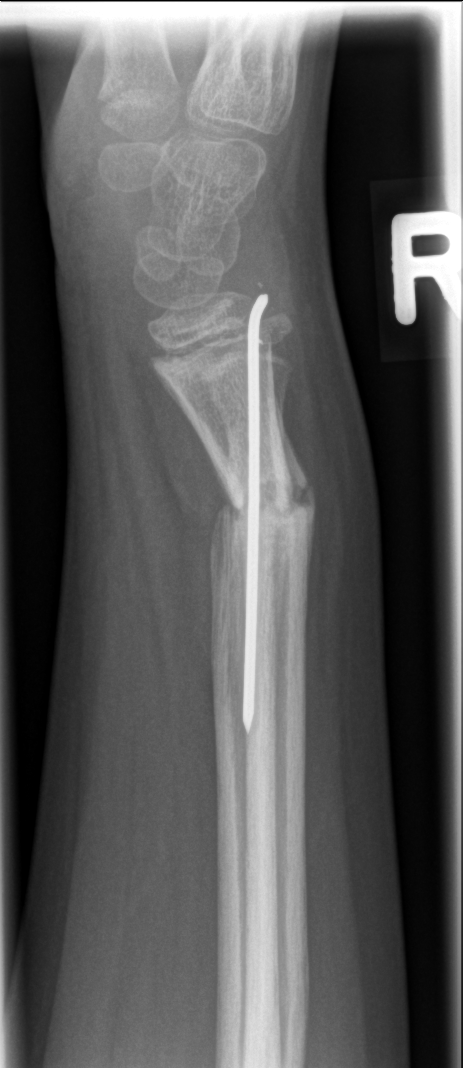
Right wrist pediatric wrist radiograph; lat; age 12.5 y, boy; acquired on Siemens; 463 by 1068 pixels:
FINDINGS: Metal identified at (239, 289, 273, 739). Fracture: (210, 466, 322, 553).